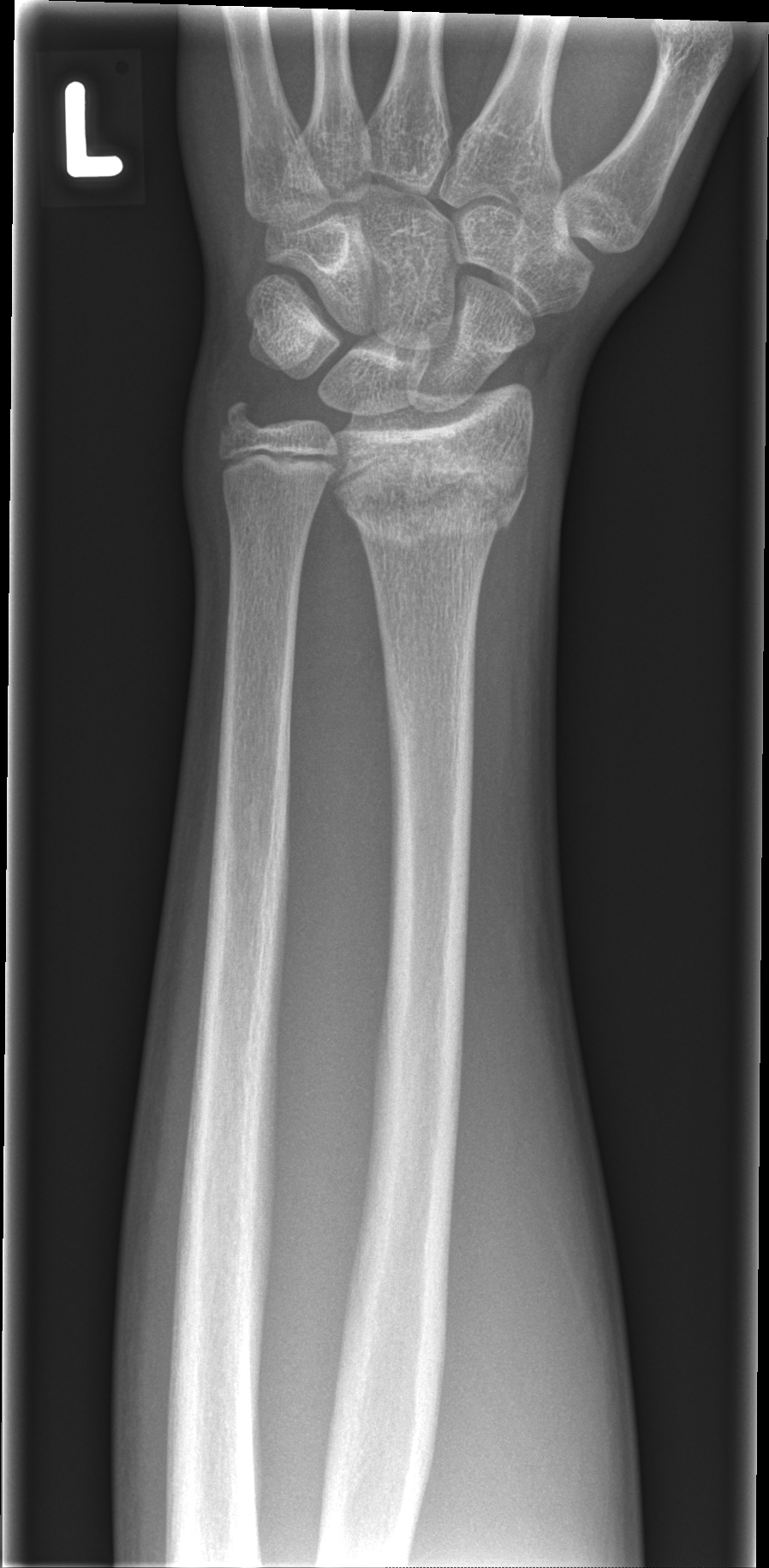 Left wrist XR | PA | age 14.1 y, boy
Findings: Two bone fractures at [337, 447, 531, 554]; [213, 390, 273, 448].